PA/AP projection, L wrist plain film, in cast, 93.9 mm image width, 652 x 888 px:

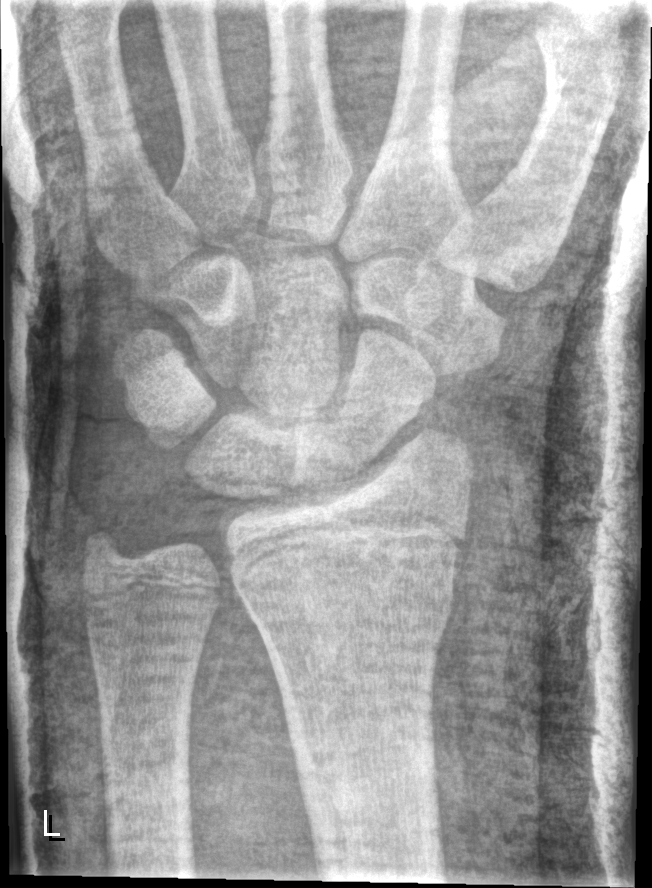 AO code 23r-E/2.1.
Bone fracture: bbox(225, 526, 466, 642).